Lt wrist X-ray · lateral projection: 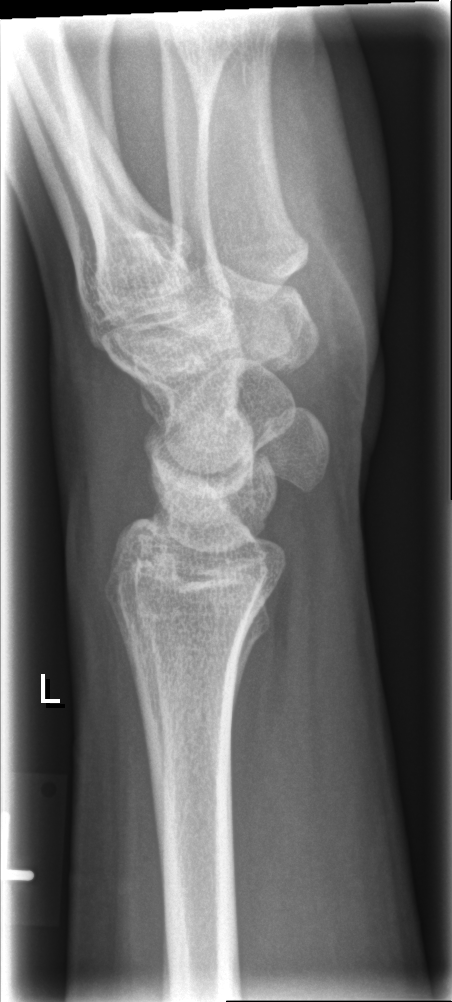 No fracture labeled.